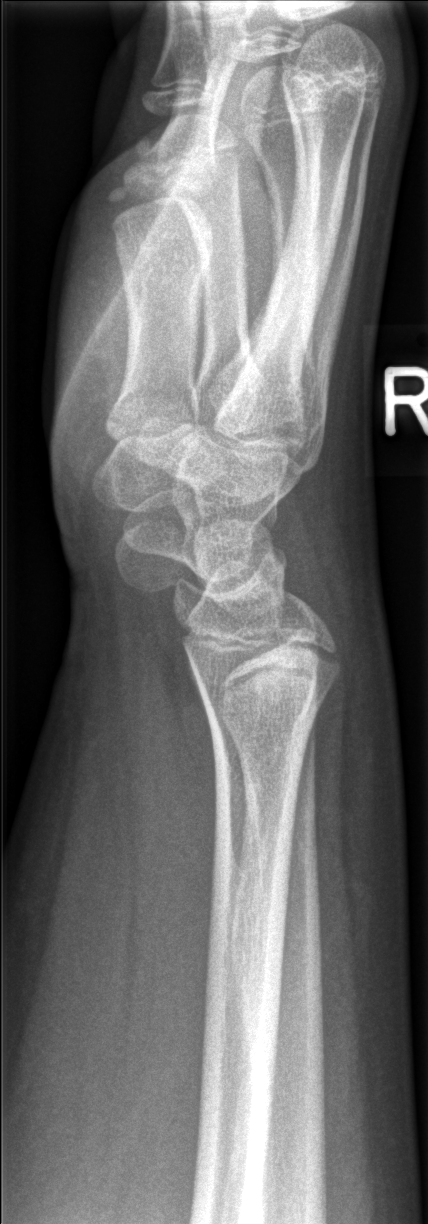

Right wrist radiograph · lat projection · age 11.7 y, female.
Findings: Osseous anomaly identified at bbox(168, 581, 347, 735). Fx: none.